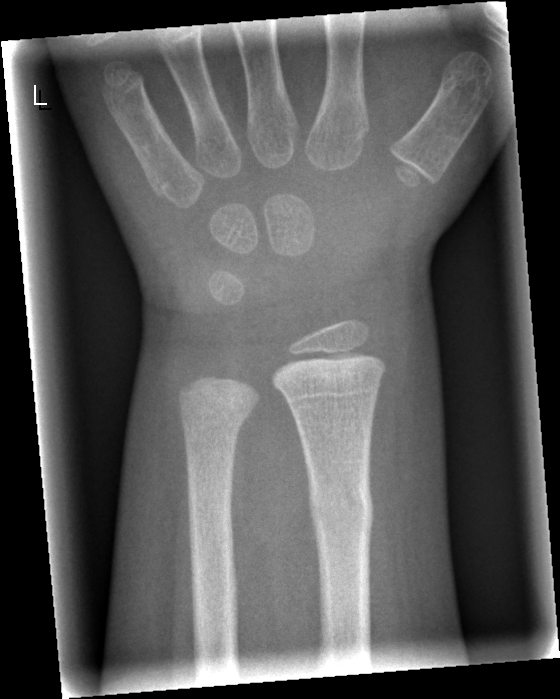

Left wrist plain radiograph of the wrist · frontal projection · 2.8-year-old girl · acquired on Siemens:
{
  "ao": "23-M/2.1",
  "fracture": "2 @ 307,472,376,542; 177,397,254,437"
}